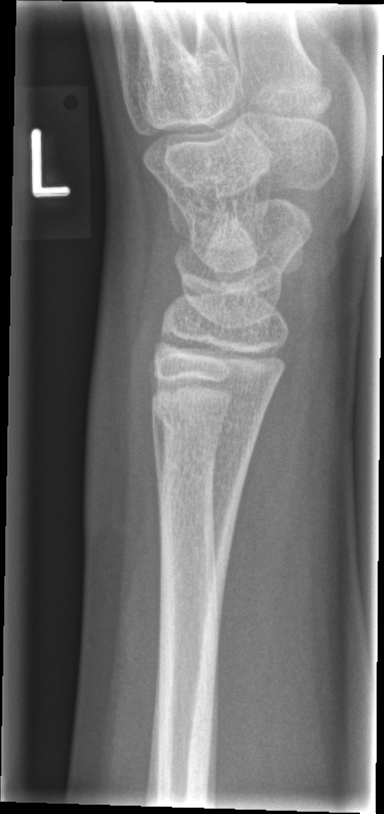

Lateral; left wrist plain film; index exam:
Boxes as x1,y1,x2,y2 (top-left / bottom-right, pixel units).
Fx identified at (left=150, top=394, right=267, bottom=452).